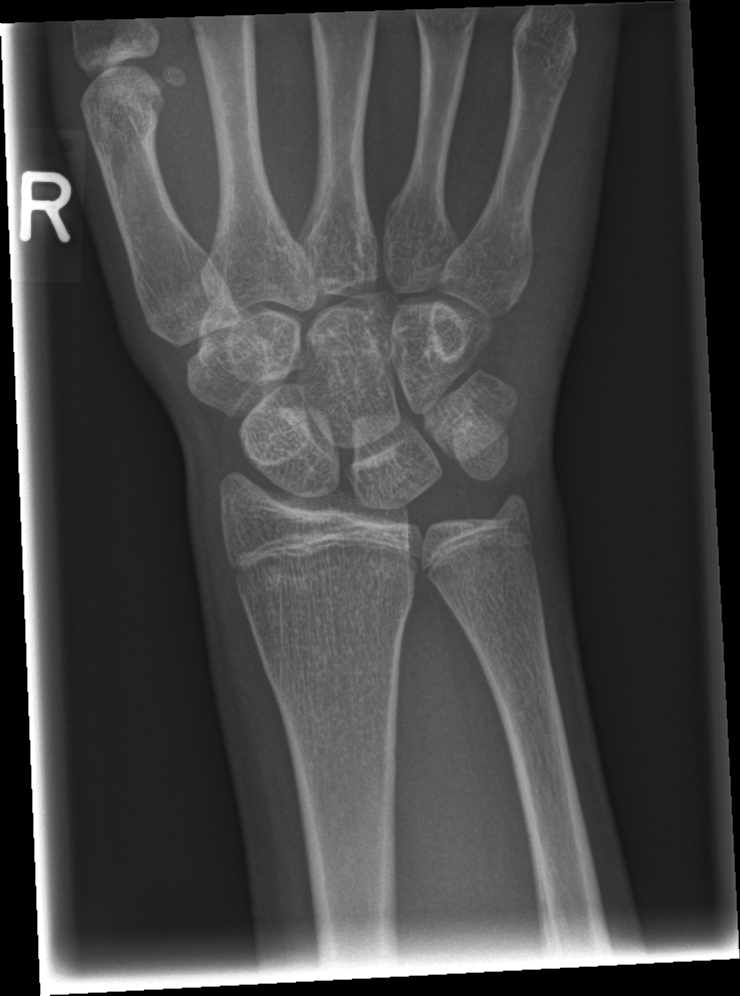

AP projection | R wrist radiograph:
FINDINGS — No fracture bounding box.